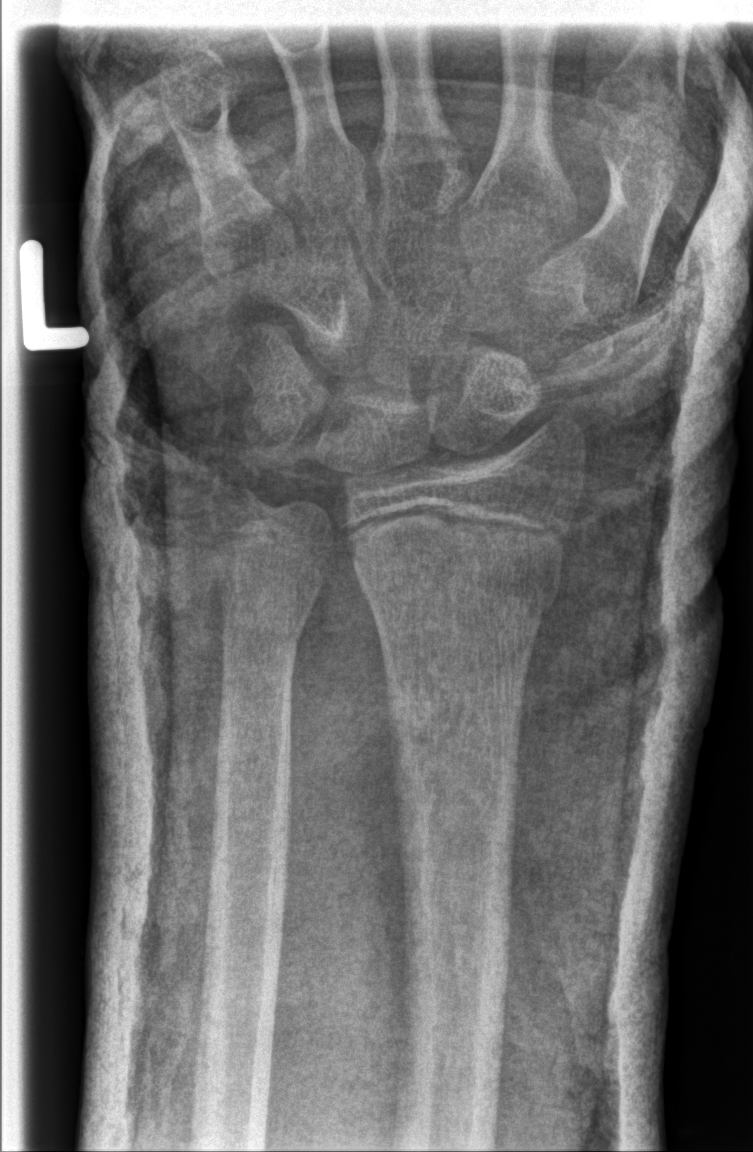

AP, L wrist X-ray, boy, 15.4 yo, image 108.4 mm wide
(coordinates are [x1, y1, x2, y2] in image pixels)
Fracture: (left=357, top=529, right=567, bottom=630)
AO classification: 23r-M/3.1; 23u-E/7